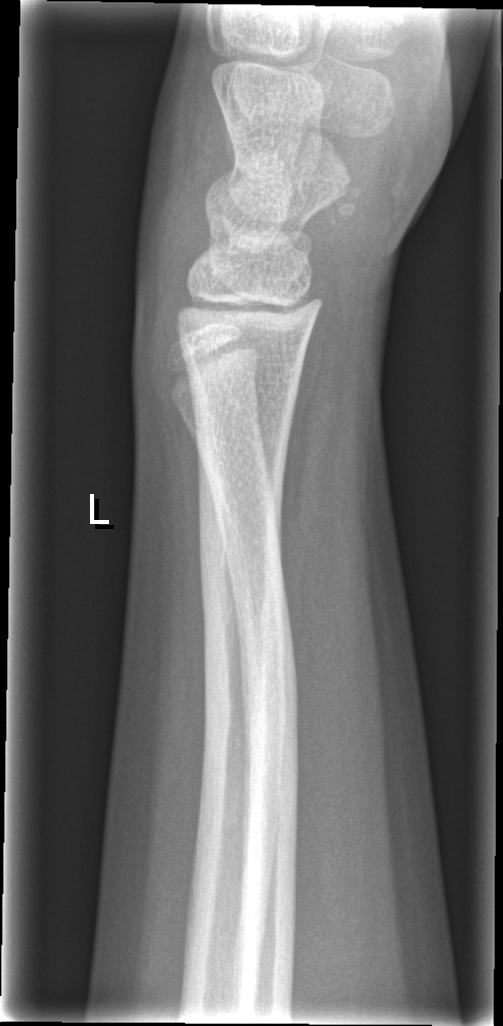 Lat, L wrist X-ray —
(coordinates are [x1, y1, x2, y2] in image pixels)
Osseous anomaly = 1 @ [x1=143, y1=274, x2=275, y2=434]
Fracture = [x1=225, y1=538, x2=303, y2=904]